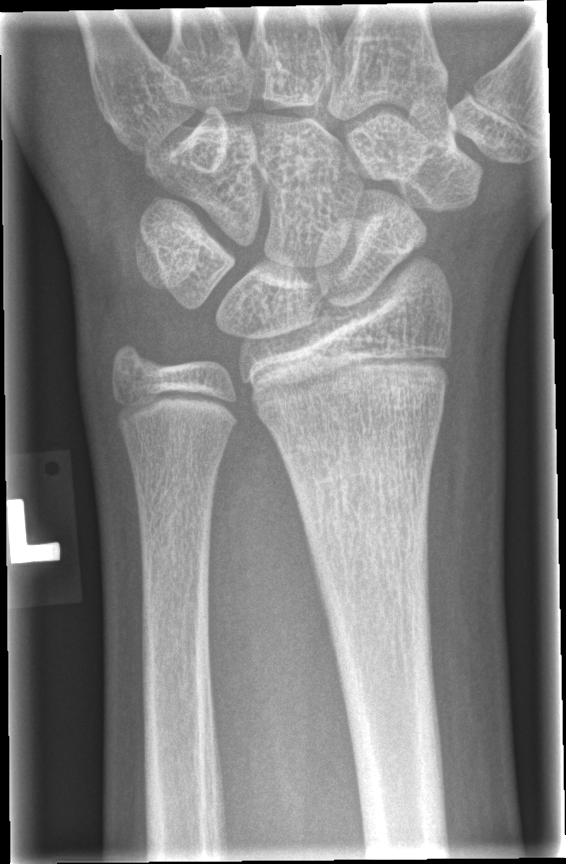

Left wrist plain film; frontal projection; presentation radiograph:
Fx: none.